Oblique projection | right wrist XR | 5.3y F | subsequent exam.
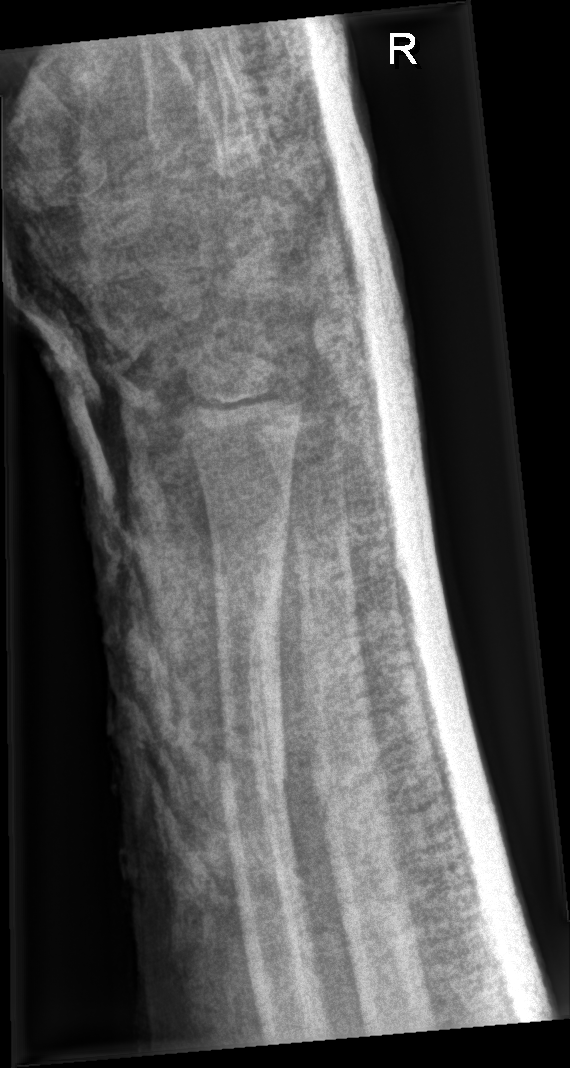 (boxes as x1,y1,x2,y2 (top-left / bottom-right, pixel units))
bone fracture: 307 738 398 833 | 210 721 297 816